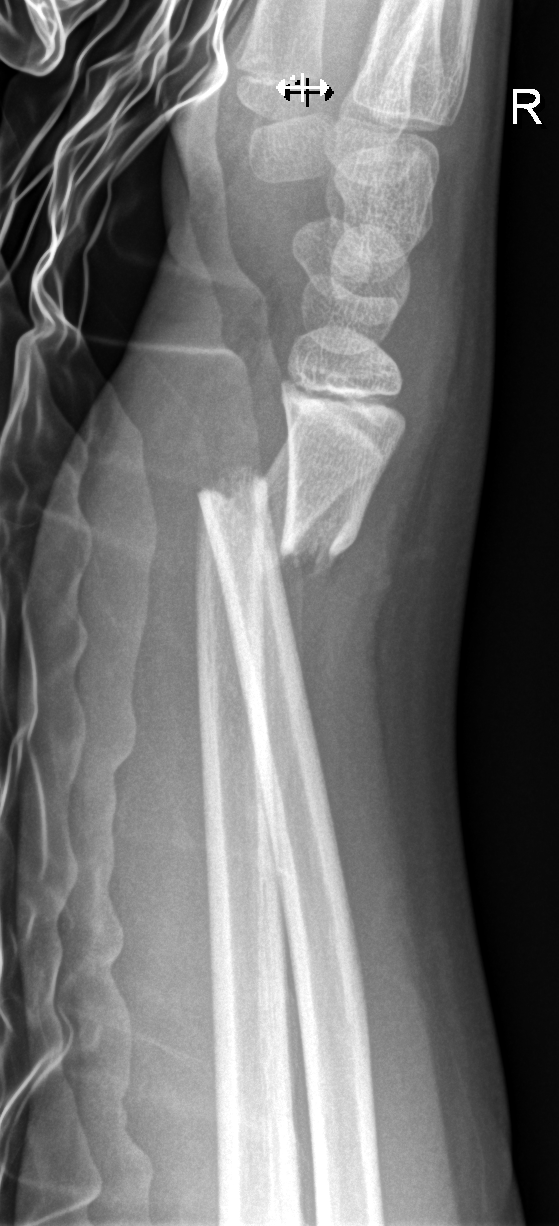

R wrist XR, lateral projection, index exam, acquired on Siemens.
Pixel coordinates, top-left origin, xyxy. Fracture identified at 194 460 366 571. AO/OTA classification: 23-M/3.1.